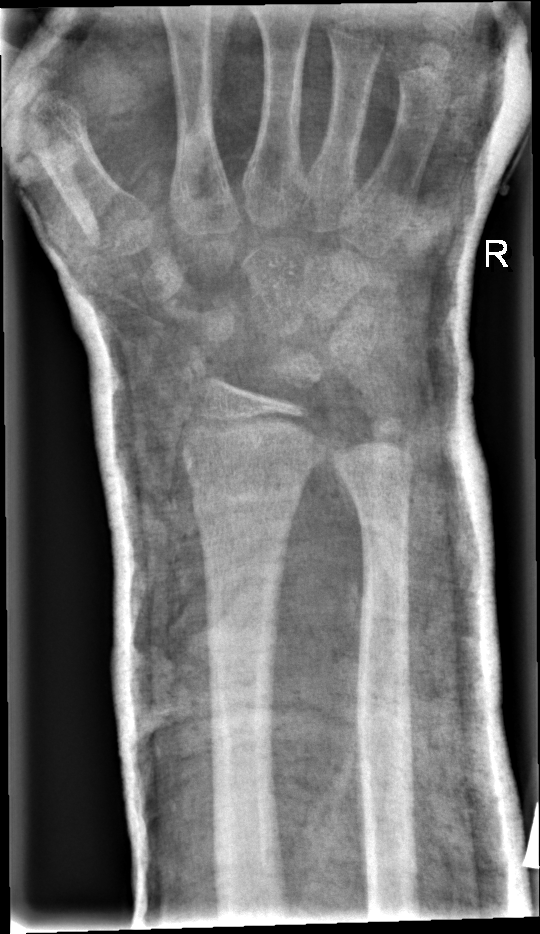

PA view · R pediatric wrist radiograph · 7.8-year-old girl · subsequent exam · in cast
FINDINGS — One bone fracture at <188,468>-<309,524>. AO code 23r-M/3.1.